Right plain radiograph of the wrist; lateral; presentation radiograph; Siemens.
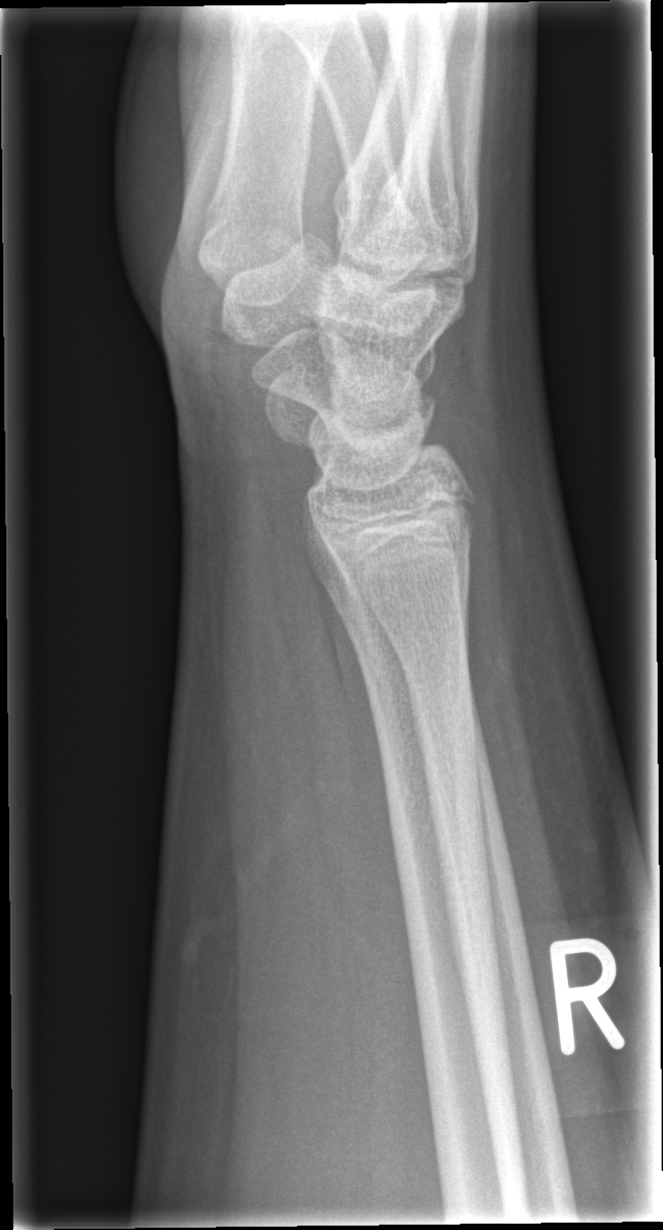
Bone fracture: none labeled